Lateral; right wrist X-ray; subsequent exam; cast in situ; acquired on Siemens; image size 395x1268
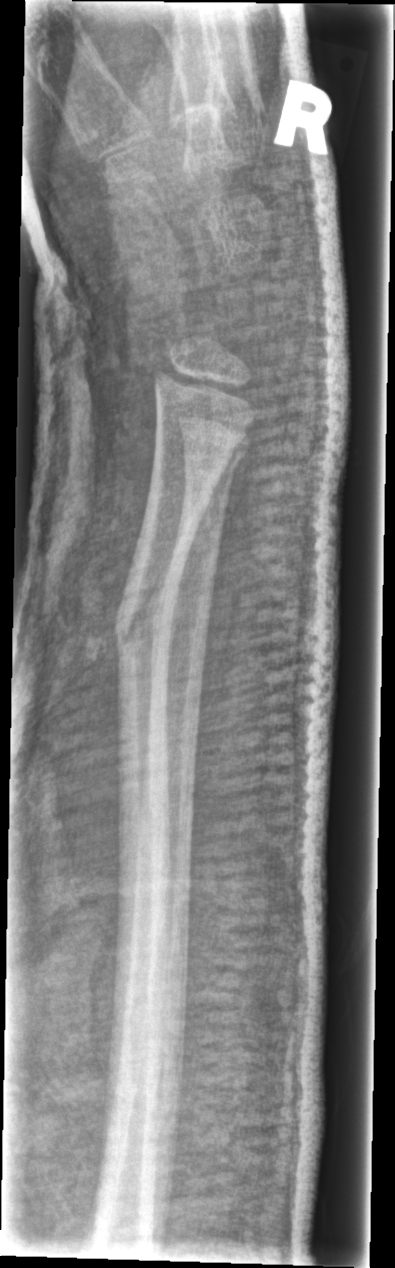

Fx: [110, 596, 179, 660]; [182, 431, 252, 475]
AO code: 22r-D/2.1; 23u-M/2.1